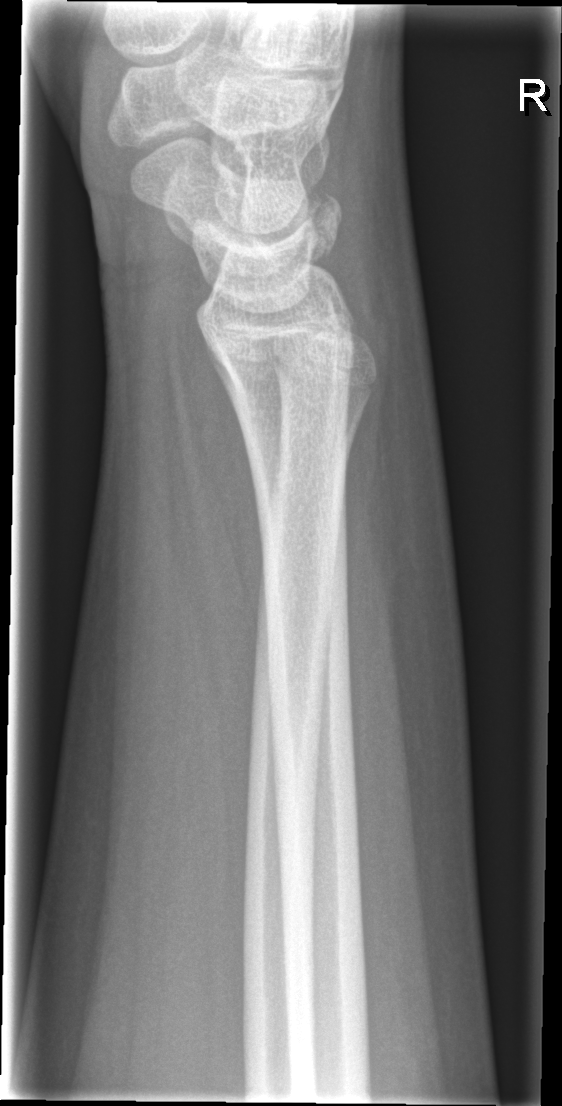

Lateral · Rt wrist XR · pediatric patient (female, age 15) —
fracture = none labeled